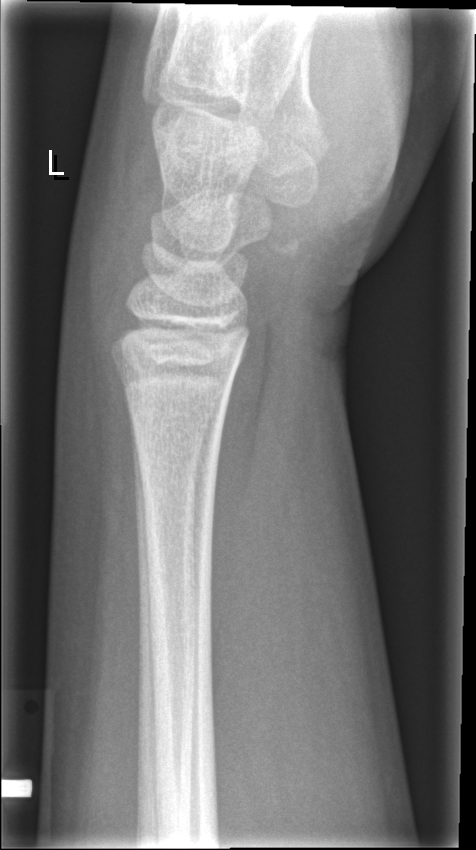 Left wrist X-ray, lateral view, boy, 9.3 yo, detector: Siemens
Fx: none labeled